Lat | Rt wrist XR | 4.4-year-old boy —

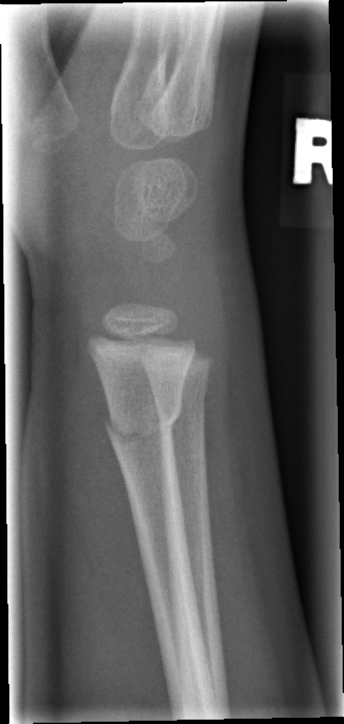

  fracture: <101,396>-<185,457>